L wrist X-ray | lateral | Siemens | 514 x 1222 px 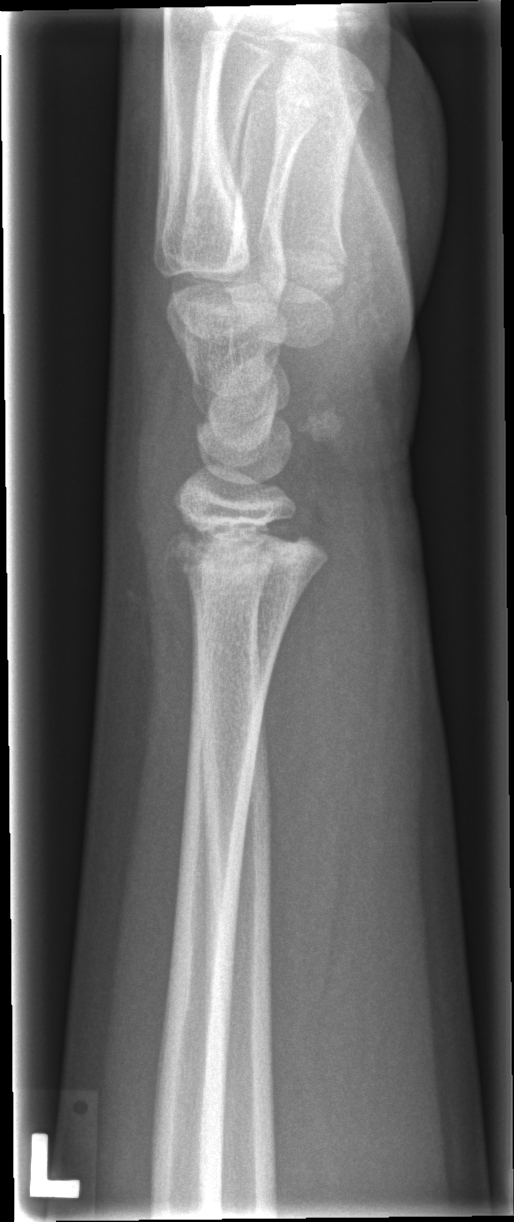
  ao: 23r-E/2.1
  fracture: 1 @ 164,509,329,587